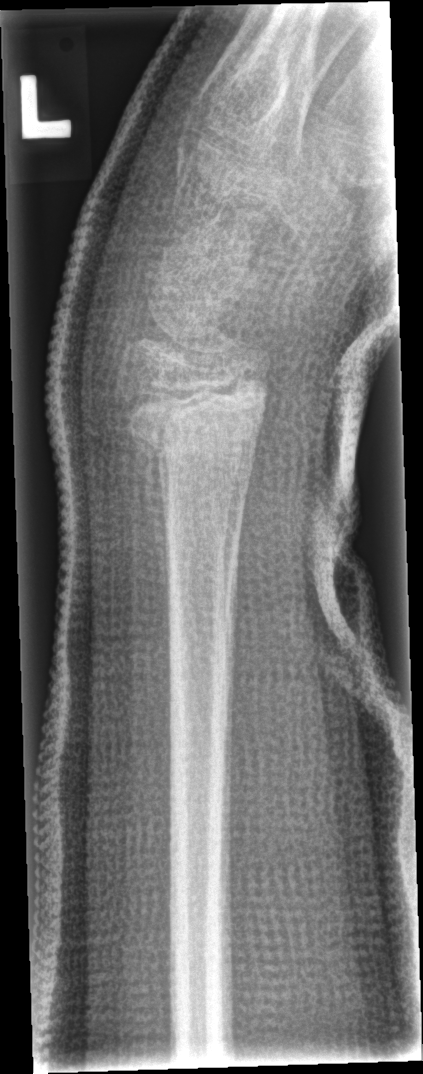
Lt wrist radiograph; lateral view; acquired on Siemens
(coordinates are [x1, y1, x2, y2] in image pixels)
Q: Any fracture seen?
A: One bone fracture at [117, 401, 259, 494]